Right wrist X-ray, frontal, 13.6-year-old boy, follow-up study, imaged through cast, acquired on Siemens. 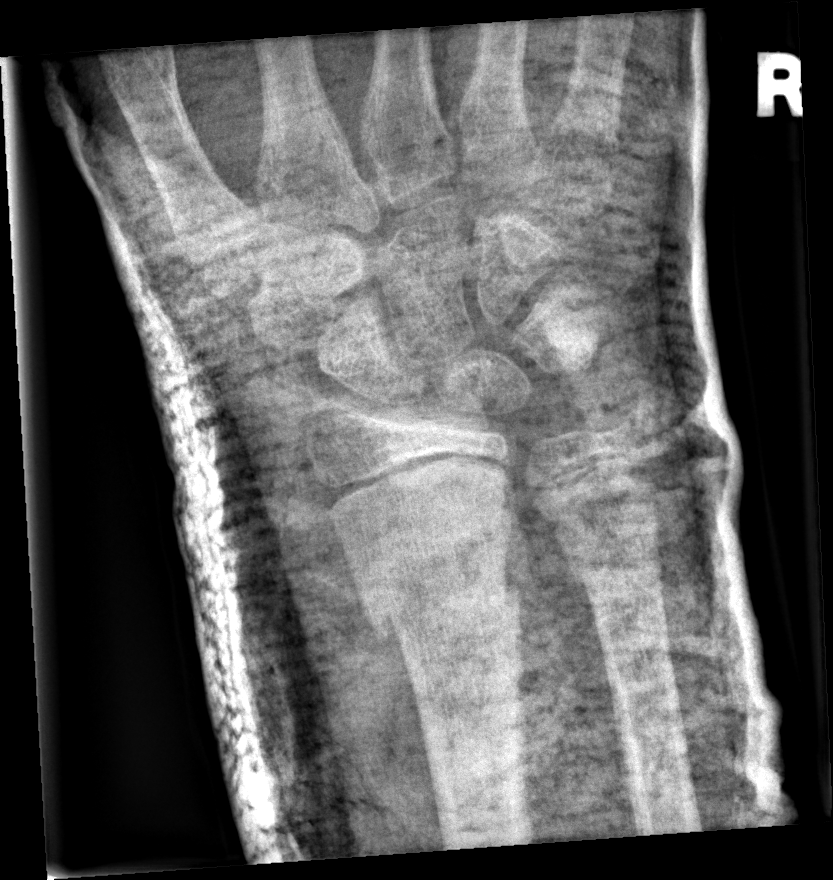 Pixel coordinates, top-left origin, xyxy.
Fx: 366 565 532 646
  570 553 666 594.
Fracture classified AO/OTA 23-M/3.1.